Right wrist X-ray; lat view; 10.7-year-old girl.

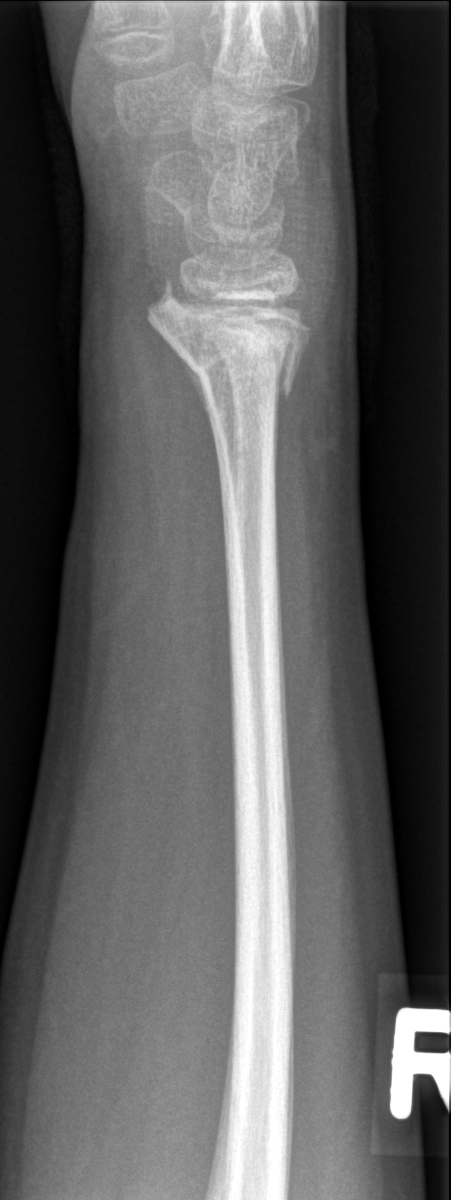

Q: Bone density?
A: Decreased bone density (osteopenia)
Q: Is there periosteal reaction?
A: Periosteal new bone identified at [x1=152, y1=323, x2=217, y2=455]
Q: Fracture present?
A: One Fx at [x1=144, y1=283, x2=314, y2=393]